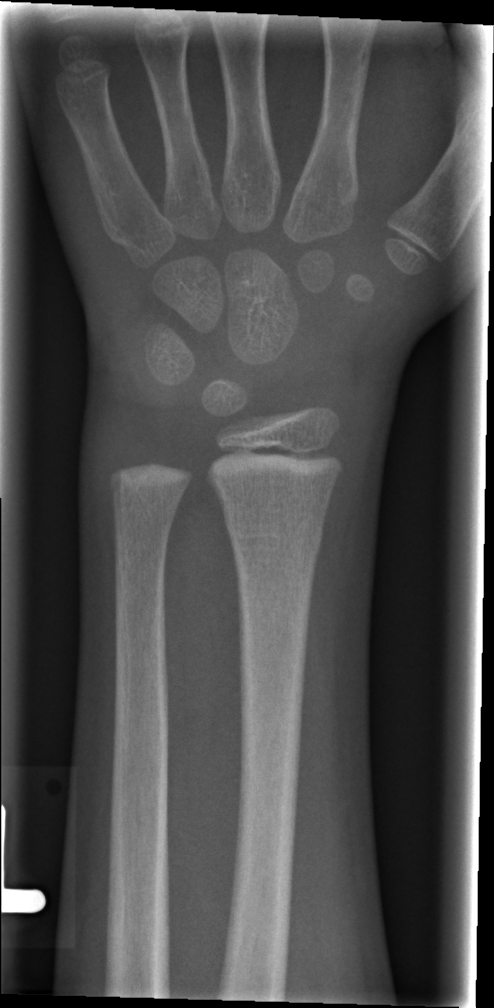

Left wrist plain radiograph of the wrist | PA/AP | age 6.1 y, boy:
Fracture: [x1=223, y1=510, x2=324, y2=564].